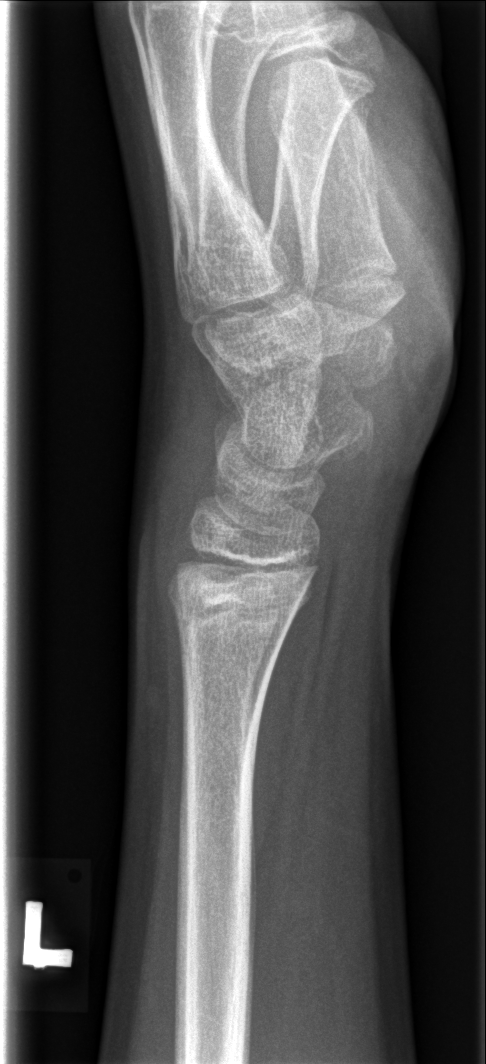

Left wrist X-ray; lateral projection; 486 x 1064 px:
FINDINGS — (pixel coordinates, top-left origin, xyxy) Osteopenic. Soft-tissue finding: (125, 409, 225, 604). No fracture annotation.